Left wrist plain film | posteroanterior view | Siemens:
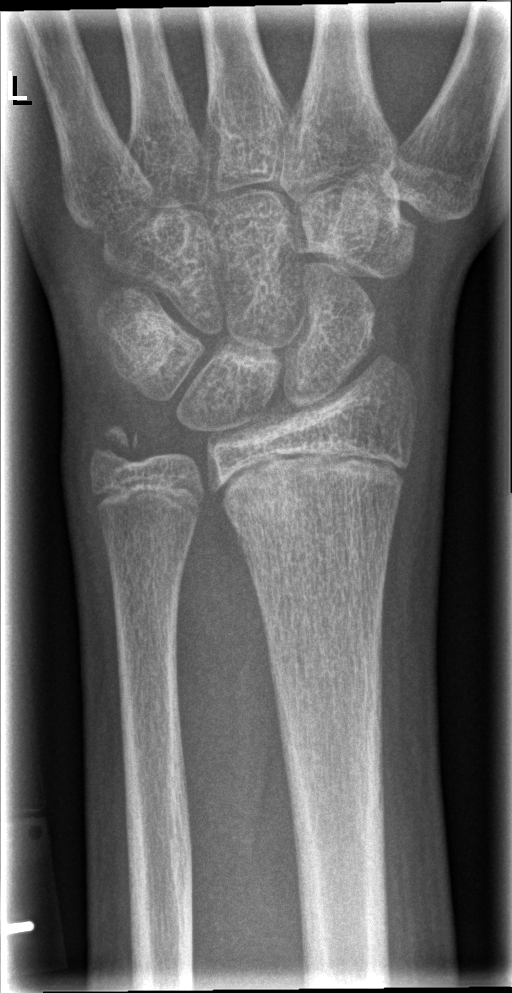
(boxes as x1,y1,x2,y2 (top-left / bottom-right, pixel units))
Osteopenia: present
Bone fracture: [x1=215, y1=441, x2=414, y2=548] [x1=86, y1=419, x2=145, y2=473]